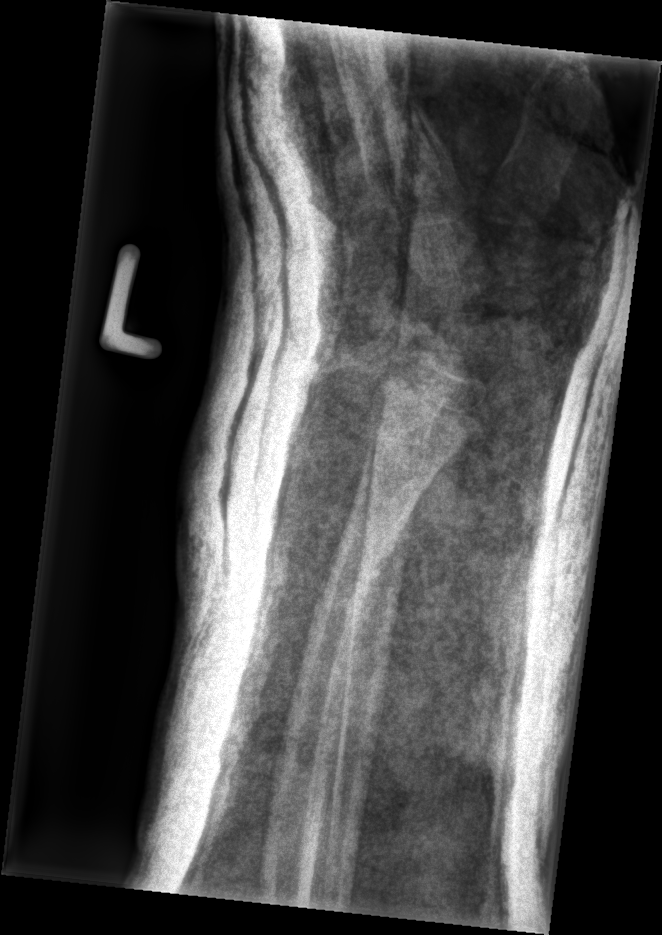

Lat view; Lt wrist X-ray; follow-up study; cast in situ —
One bone fracture at bbox(312, 544, 384, 628).